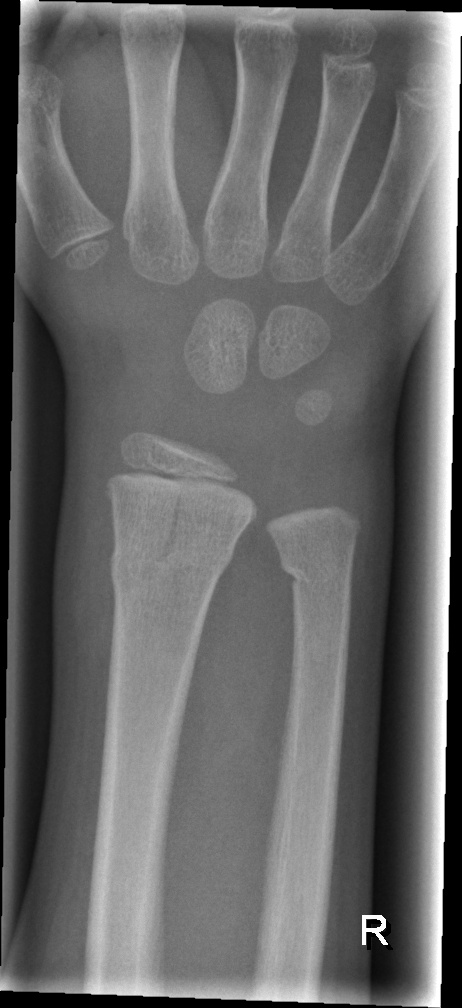
Right pediatric wrist radiograph, frontal view, pediatric patient (boy, age 7.2):
fracture: 2 @ bbox(107, 505, 237, 595); bbox(277, 549, 355, 597)
softtissue: bbox(61, 441, 118, 685)